Lateral projection · left wrist XR · initial study. 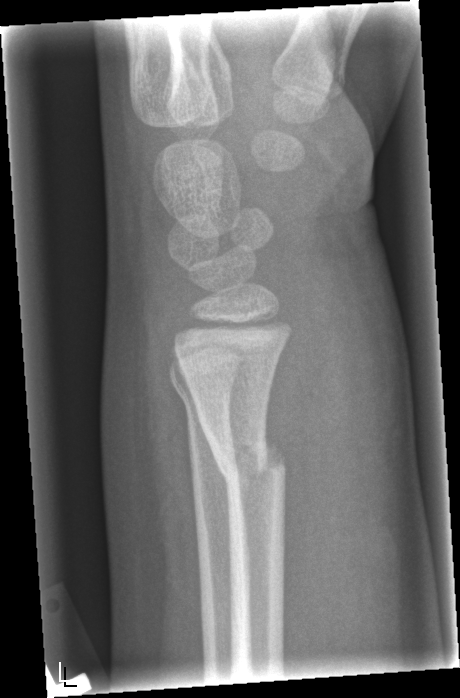
Coordinates are [x1, y1, x2, y2] in image pixels.
Fx: [204, 427, 290, 493], [171, 366, 239, 419].
Positive pronator fat-pad sign — [269, 257, 364, 656].